AP · L wrist X-ray · pediatric patient (female, age 10.1) · 69.8 mm image width

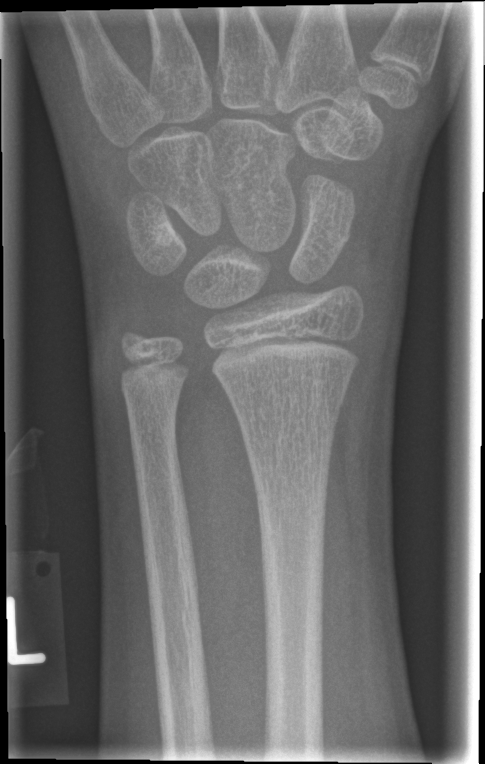 * Fracture: none labeled.